Lat; R wrist plain film; 13.9y M; 692 x 1026 px: 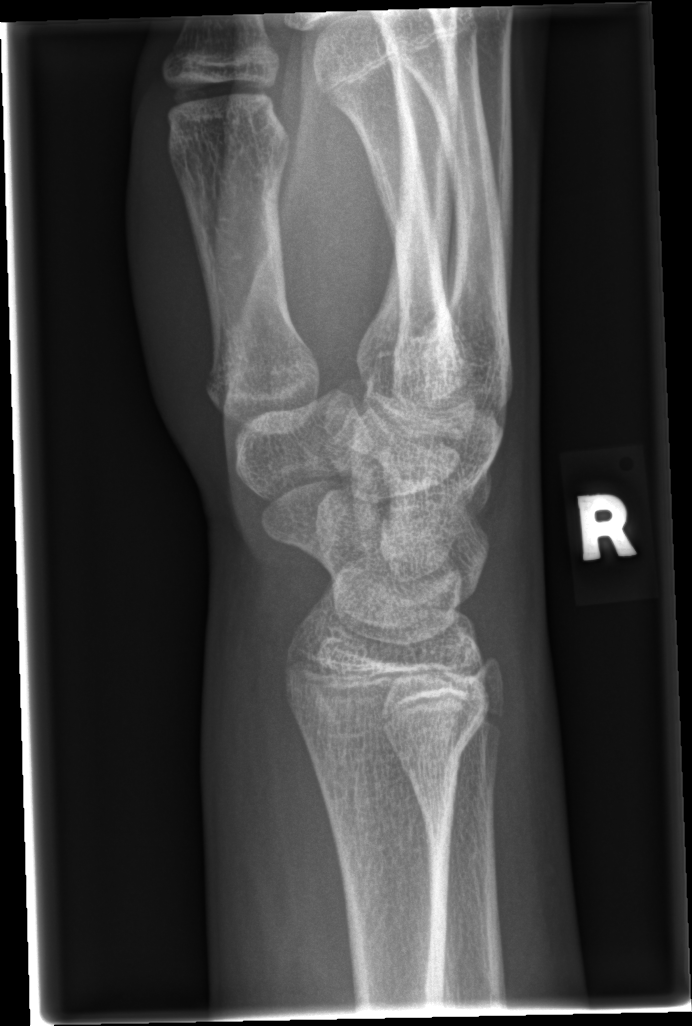

Fracture classified AO/OTA 23r-M/2.1. One Fx at (303, 707, 485, 780). One pronator quadratus fat-pad sign at (243, 646, 346, 960). Soft-tissue swelling identified at (205, 605, 356, 994).